Rt wrist XR; frontal view; 12.6-year-old boy; presentation radiograph; image width 93.9 mm.
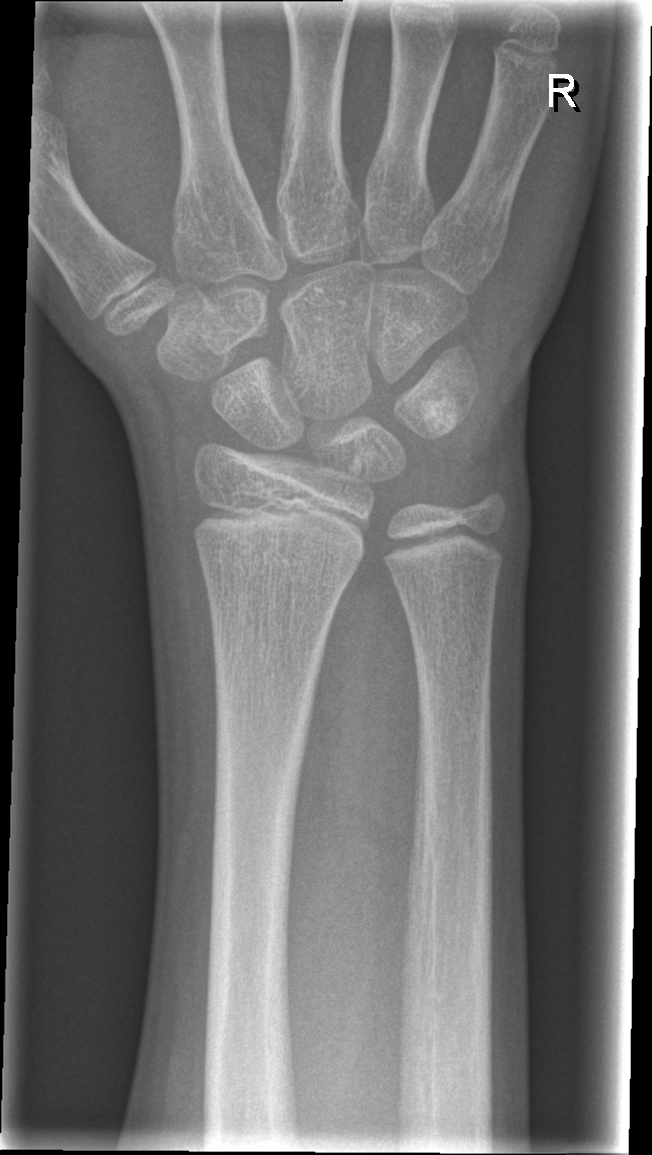
AO/OTA: 23r-M/2.1
Bone fracture: present but not clearly seen in this view